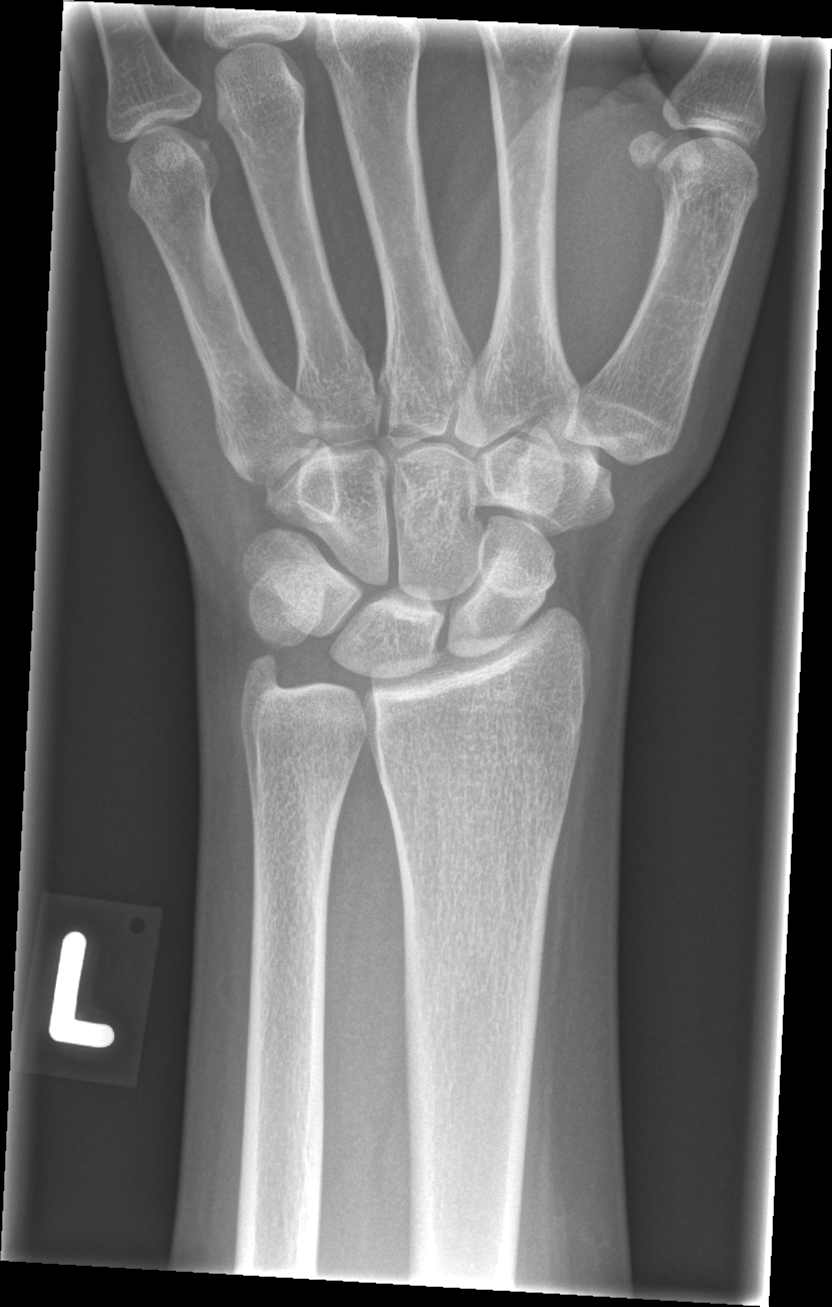

PA view; L plain radiograph of the wrist; image size 832x1307
Fracture: none labeled.